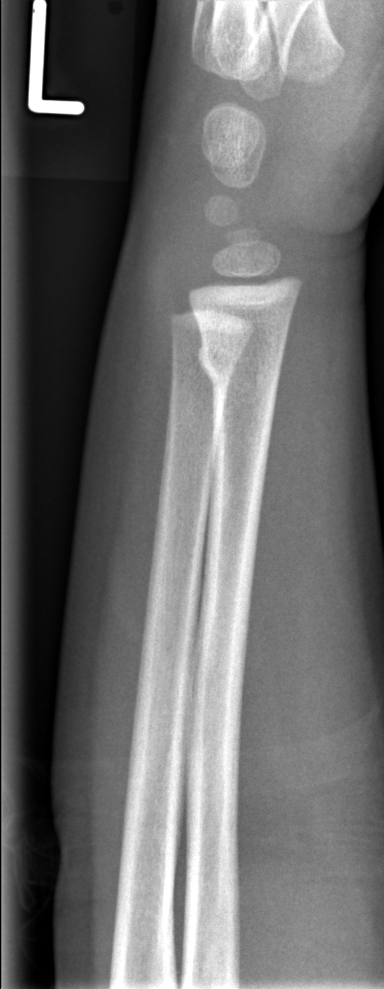

Lt wrist plain film, lateral, boy, 4.2 yo, acquired on Siemens.
FINDINGS: AO code 23r-M/2.1. Bone fracture identified at 194 332 285 392.